Lt wrist radiograph | posteroanterior projection | initial study —
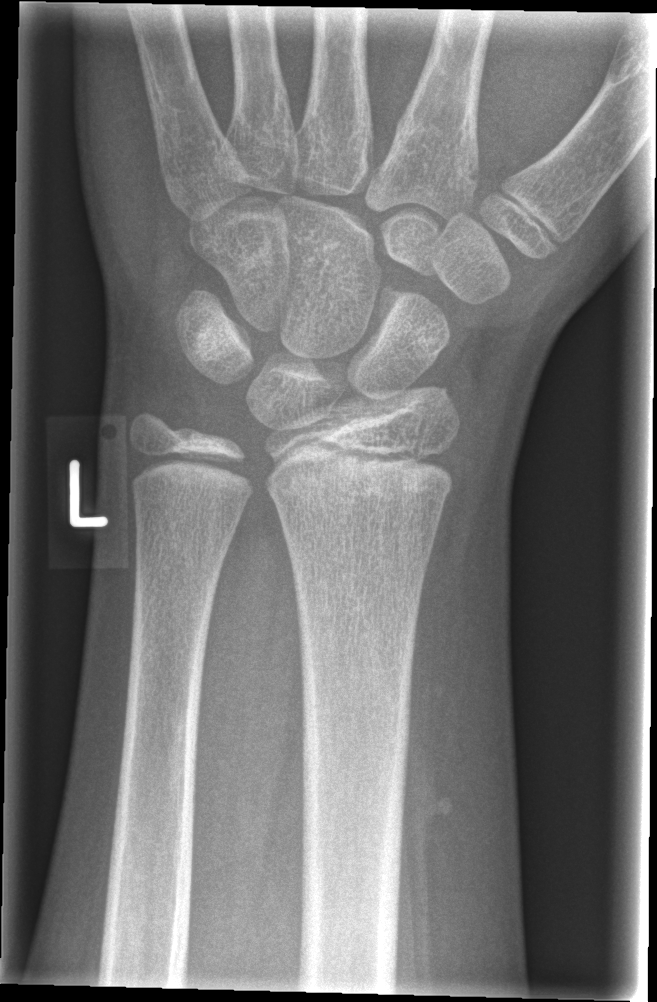

{
  "fracture": "none labeled"
}